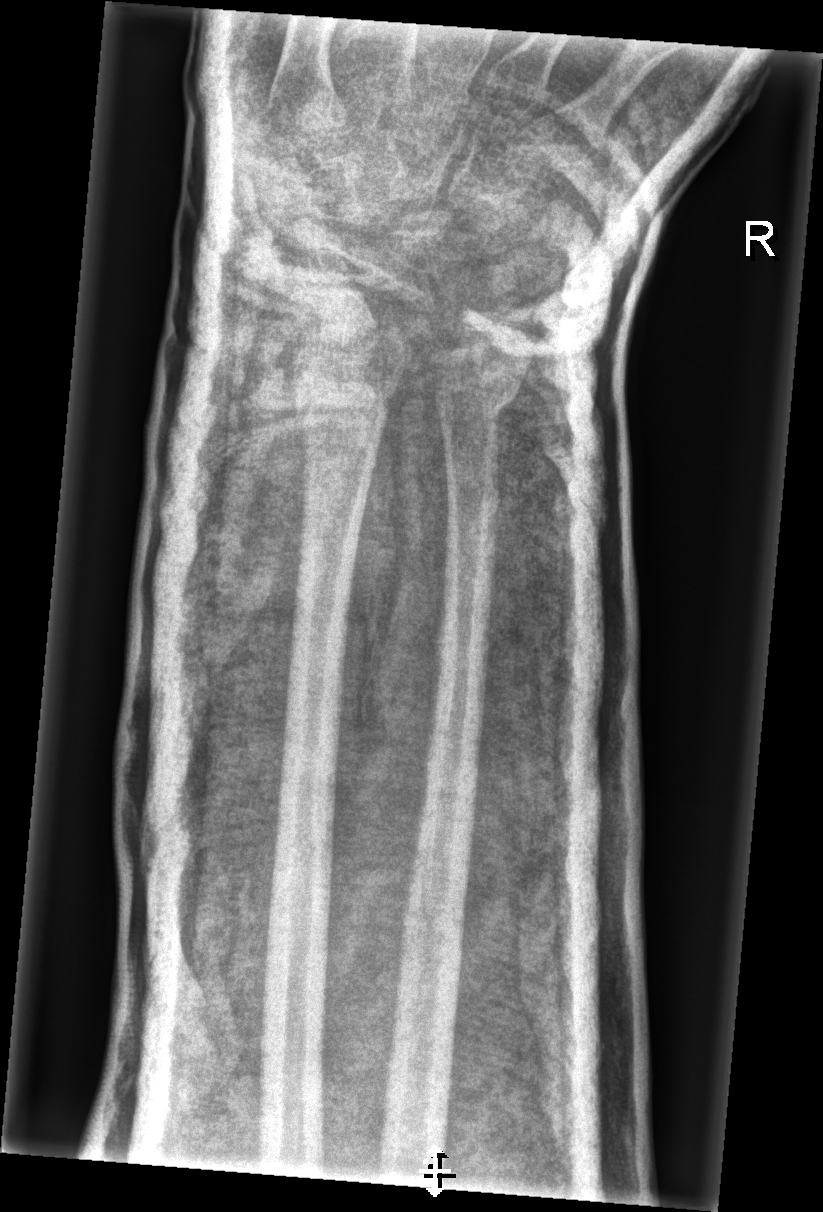
PA/AP projection | right wrist pediatric wrist radiograph | in cast | detector: Siemens —
  # boxes as x1,y1,x2,y2 (top-left / bottom-right, pixel units)
  fracture: 2 @ [x1=290, y1=371, x2=403, y2=440]; [x1=430, y1=378, x2=522, y2=436]